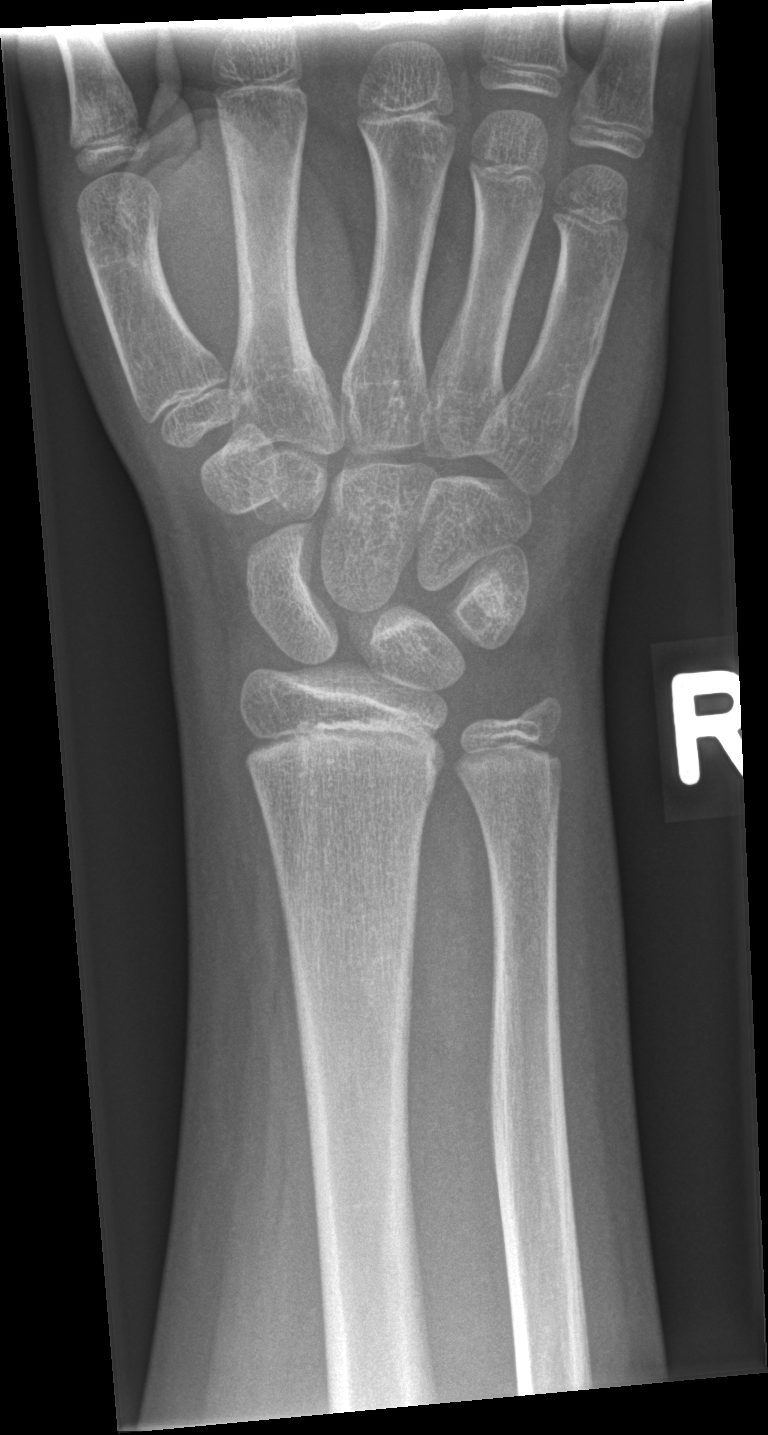

Rt pediatric wrist radiograph; AP; 11.2-year-old male; acquired on Siemens; image width 110.6 mm
Fx: none.